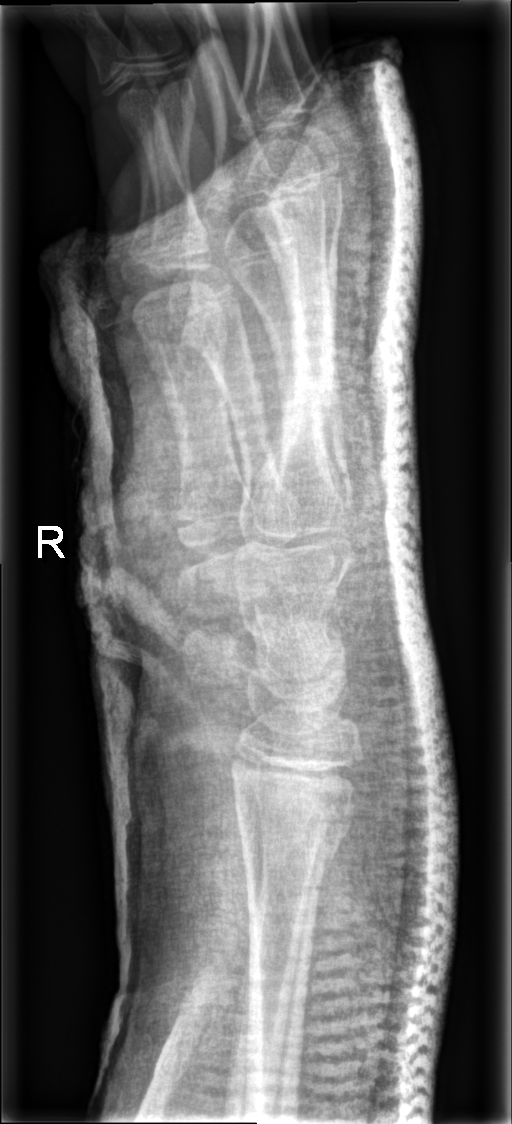 Lateral, Rt wrist plain film, 11.5y F, in cast, detector: Siemens:
Q: Fracture present?
A: Fx — (225, 782, 361, 884)
Q: AO code?
A: AO code 23r-E/2.1